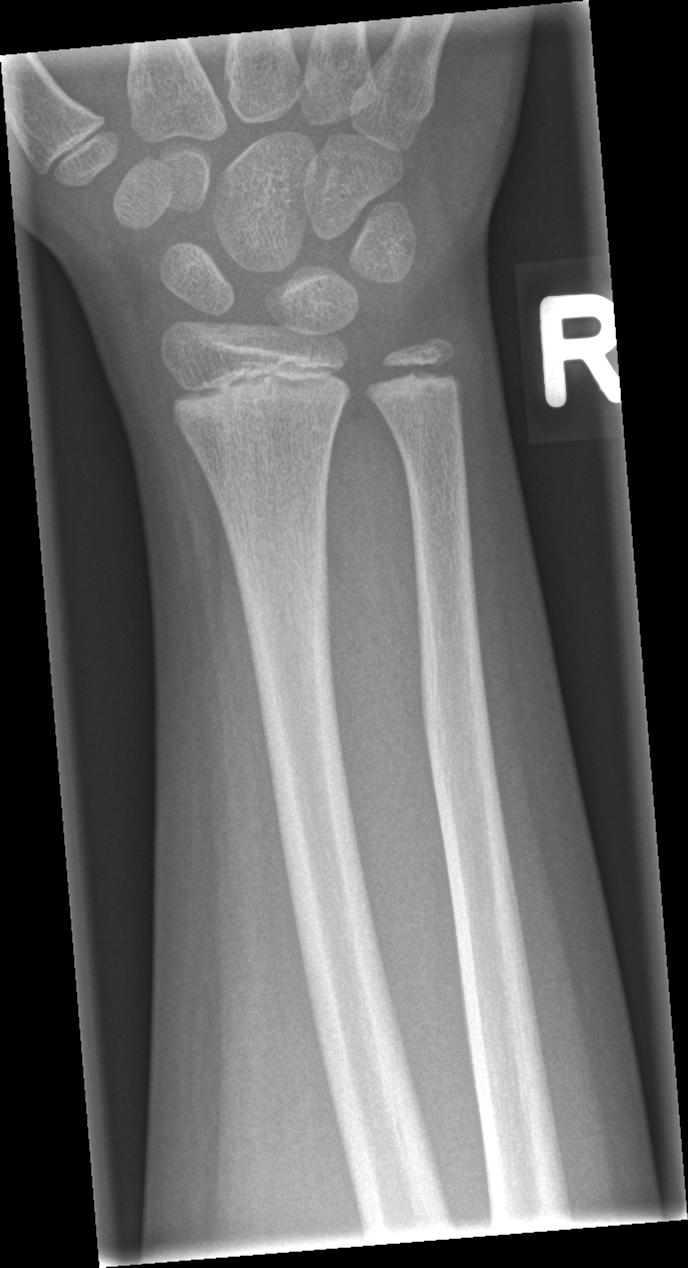

PA projection · right pediatric wrist radiograph · 10.3y M · 688 by 1268 pixels
FINDINGS: No fracture labeled.